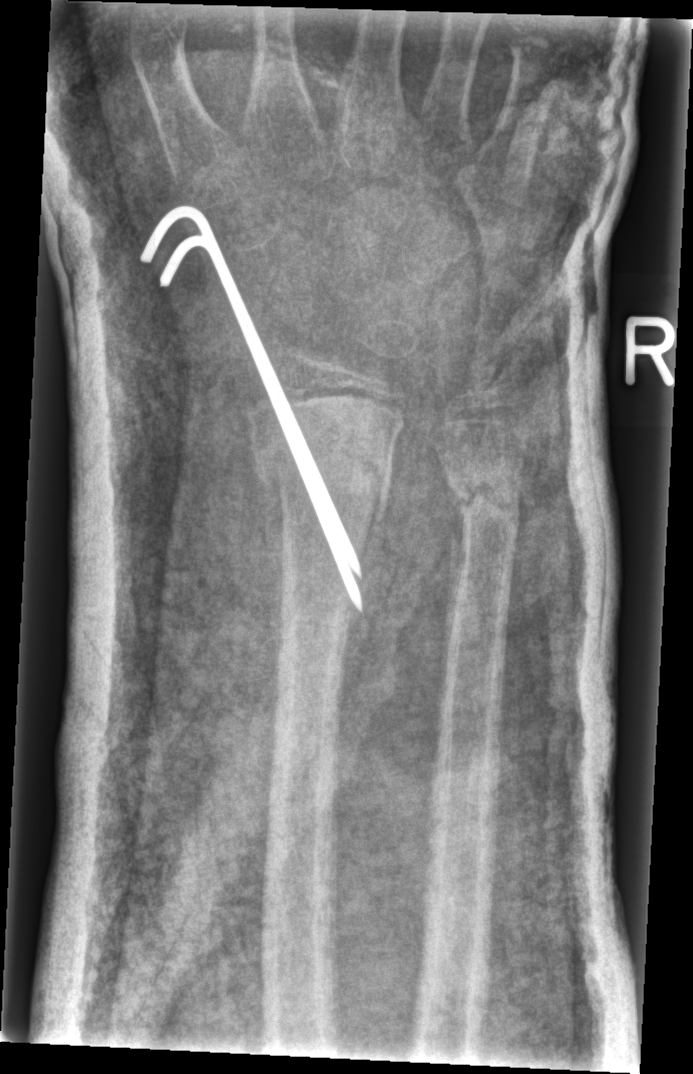 PA/AP view | right wrist radiograph | in cast:
(coordinates are [x1, y1, x2, y2] in image pixels)
AO classification: 23-M/3.1
Fracture: (left=247, top=420, right=396, bottom=527) (left=437, top=452, right=526, bottom=547)
Hardware: (left=140, top=205, right=362, bottom=613)